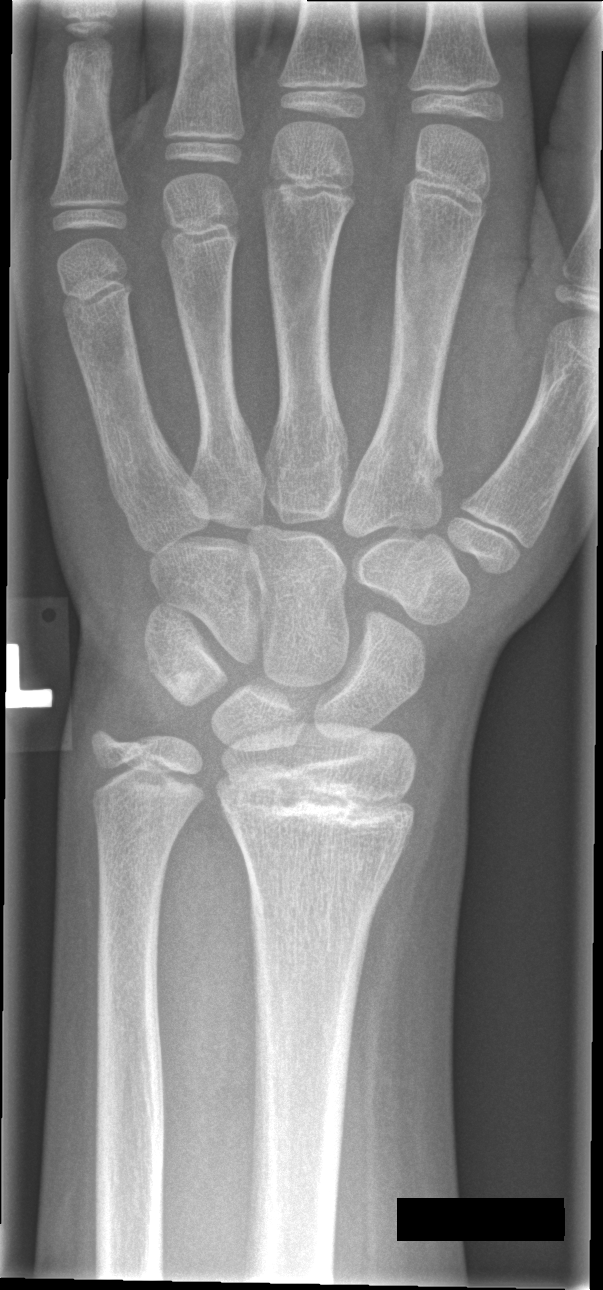
Left plain radiograph of the wrist | AP projection | 12.7-year-old male | index exam —
Findings: No fracture labeled.